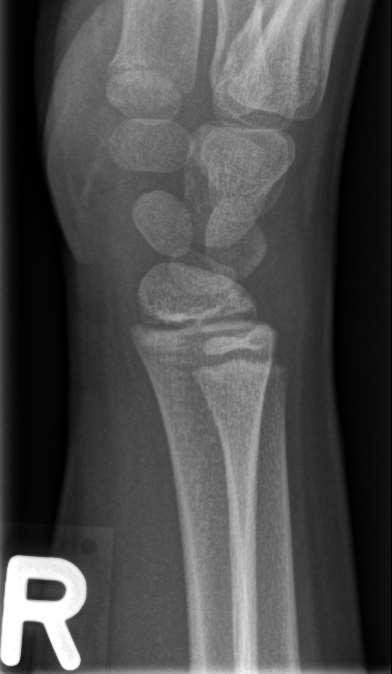 R plain radiograph of the wrist · lat · age 9.5 y, male · Siemens
No fracture bounding box.